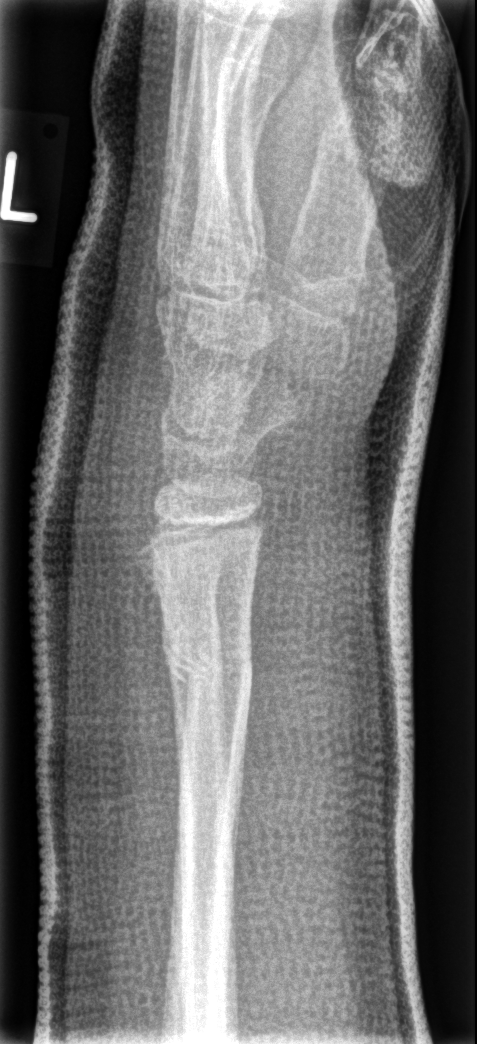 Lat; Lt wrist radiograph; subsequent exam; in cast; 477 x 1044 px
Q: Locate any fractures.
A: Fx: (left=156, top=622, right=256, bottom=725)
Q: AO code?
A: AO code 23r-M/3.1; 23u-M/2.1